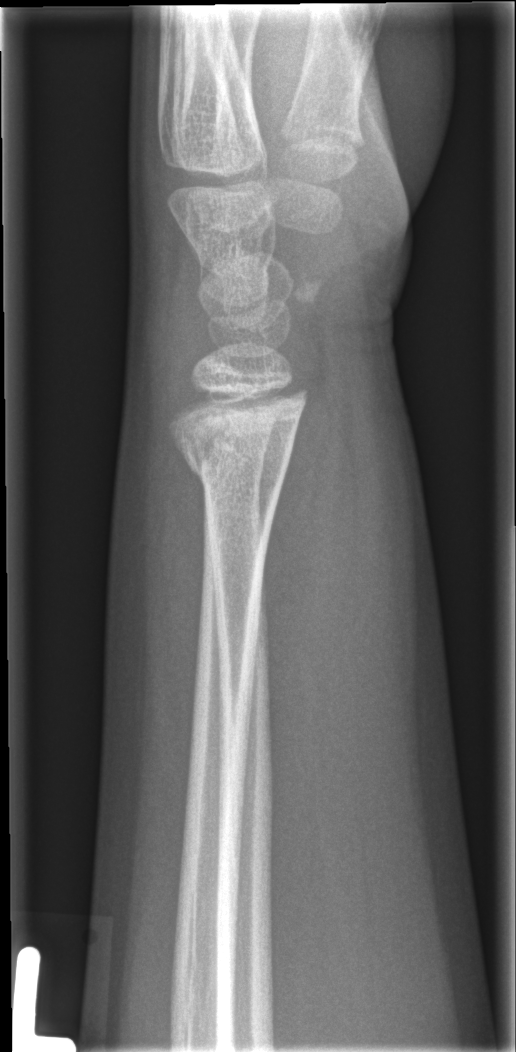 Lt pediatric wrist radiograph; lat; 516 x 1052 px
(coordinates are [x1, y1, x2, y2] in image pixels)
Q: Pronator fat-pad sign?
A: Positive pronator fat-pad sign — (left=262, top=368, right=366, bottom=767)
Q: Locate any fractures.
A: Bone fracture: (left=170, top=414, right=300, bottom=507)